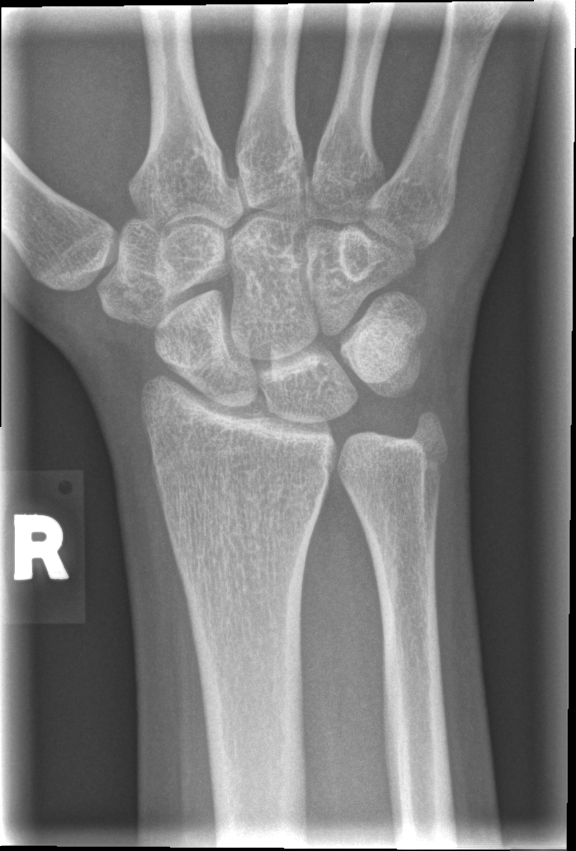 R plain radiograph of the wrist · posteroanterior projection · 576x851.
- No Fx annotated.